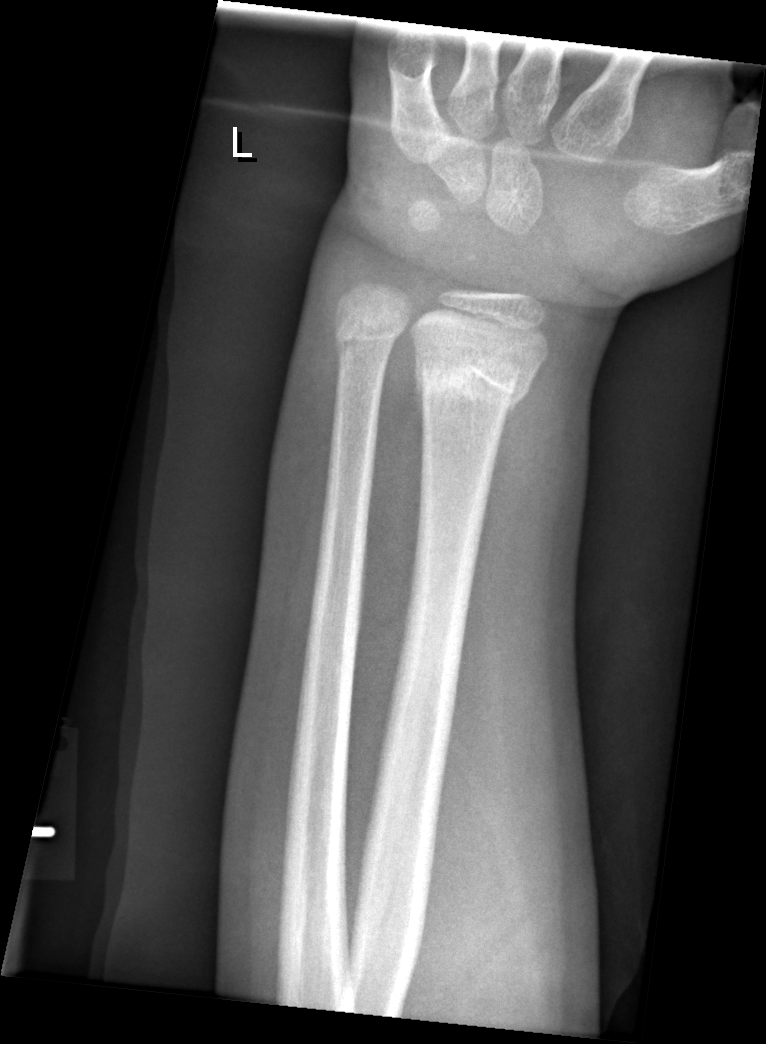
PA view; Lt wrist XR; age 5.7 y, girl; acquired on Siemens
  fracture: [x1=408, y1=348, x2=541, y2=422]; [x1=330, y1=304, x2=403, y2=359]
  ao: 23-M/3.1